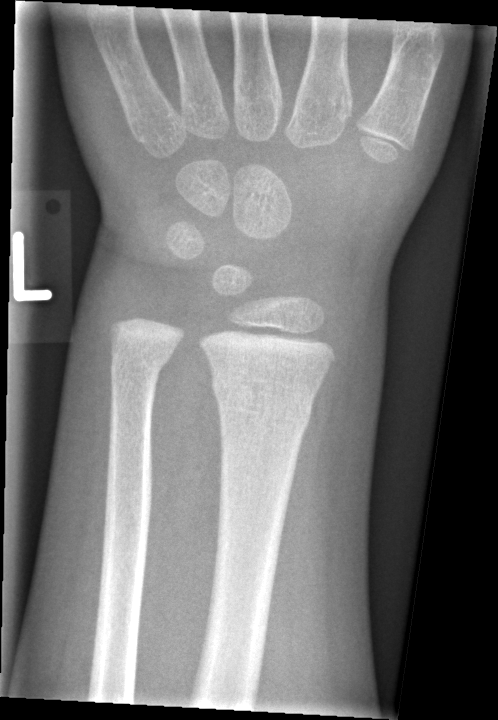

Left wrist pediatric wrist radiograph; AP projection; presentation radiograph; 498 by 720 pixels —
Two fractures at [x1=208, y1=364, x2=316, y2=433], [x1=107, y1=337, x2=176, y2=384].